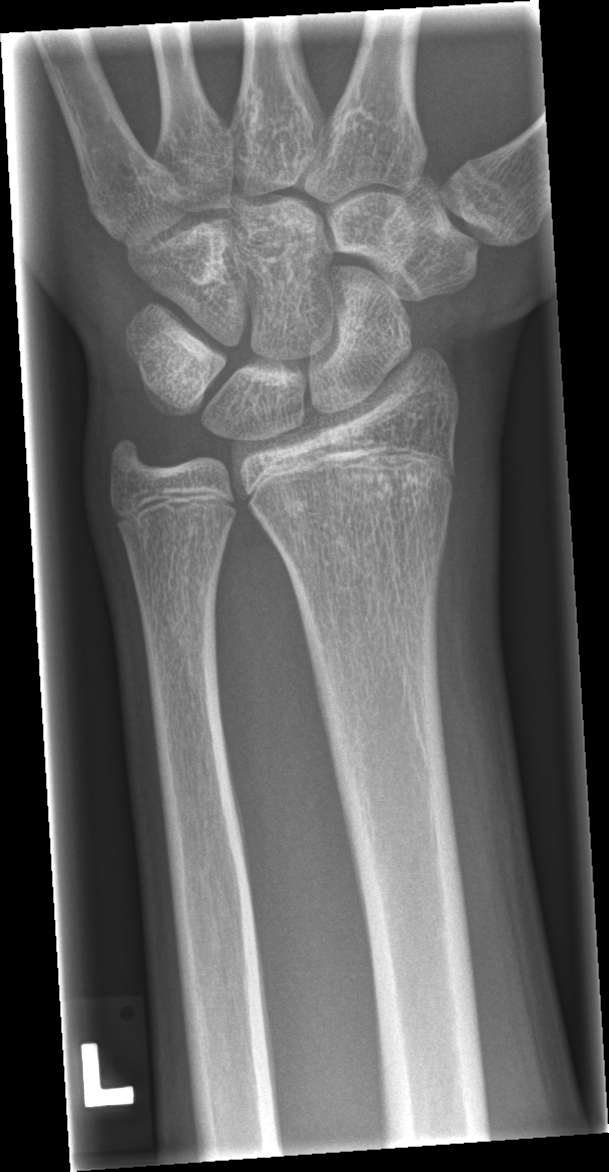
Left wrist plain film · PA/AP view · 87.7 mm image width.
- Fracture: present but not clearly seen in this view.